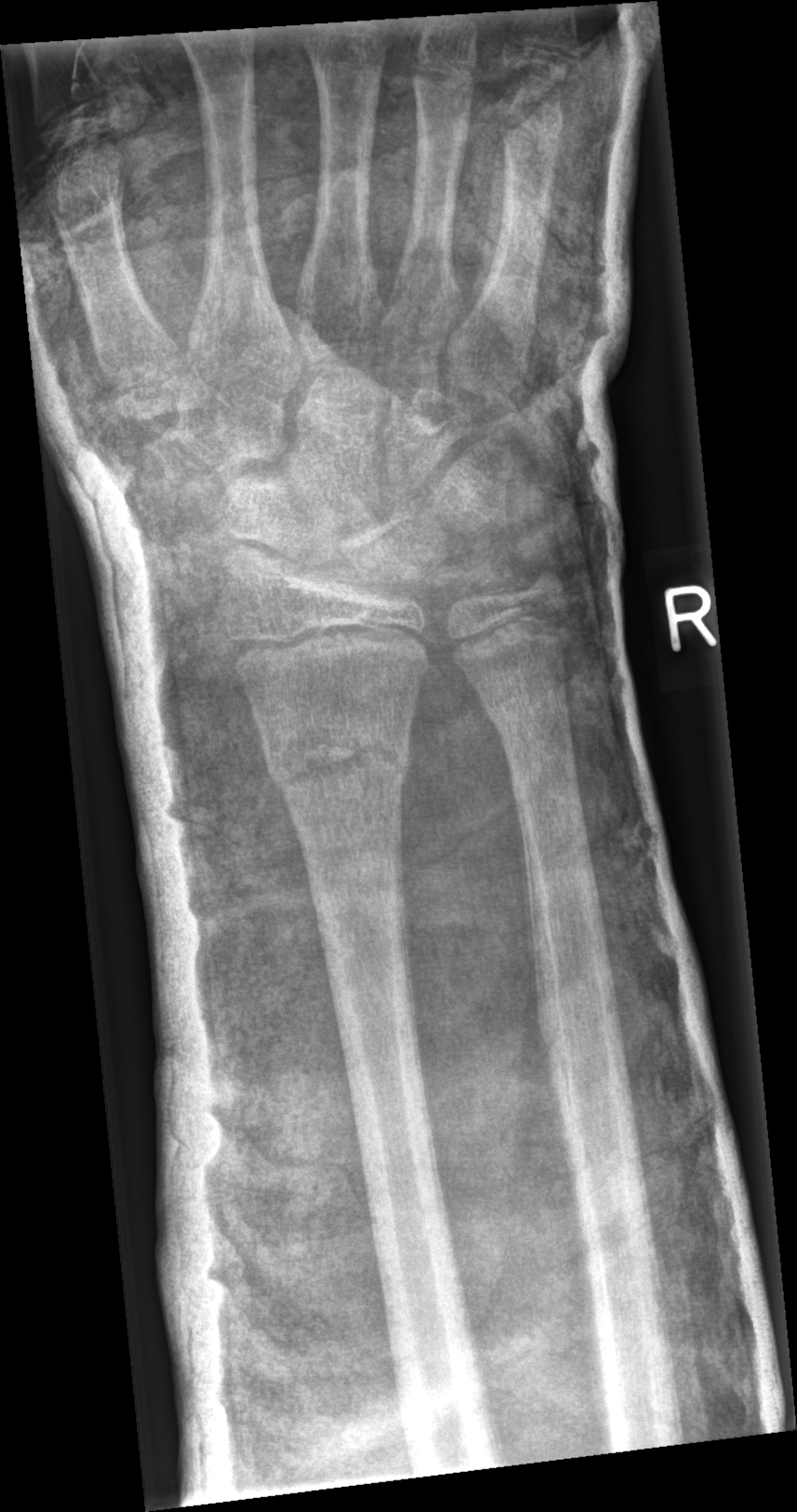
Rt wrist X-ray | PA/AP projection | in cast | acquired on Siemens
- Fractures — <255,713>-<418,819>, <476,677>-<572,749>.